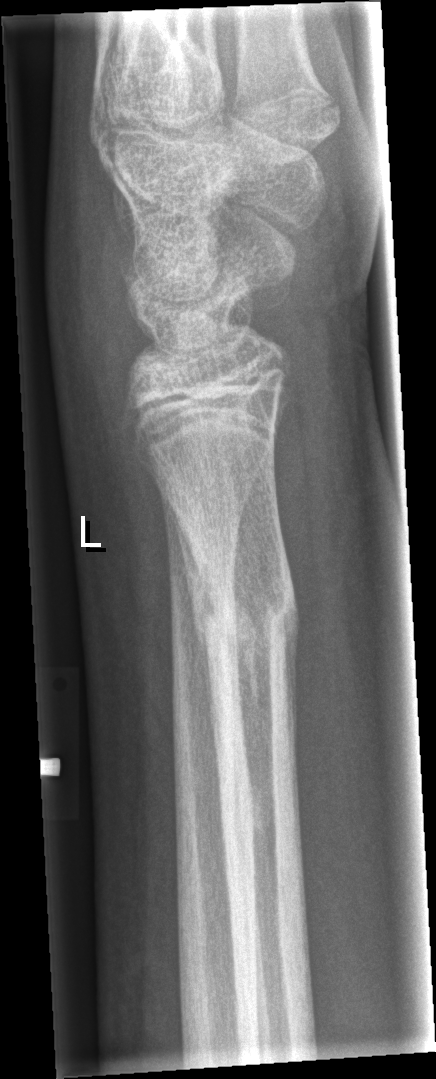 Lt wrist X-ray · lateral view.
- Fx — (left=197, top=572, right=300, bottom=647).
- Two periosteal reaction at (left=168, top=500, right=212, bottom=720) (left=283, top=603, right=301, bottom=834).
- Fracture classified AO/OTA 23r-M/3.1; 23u-E/7.